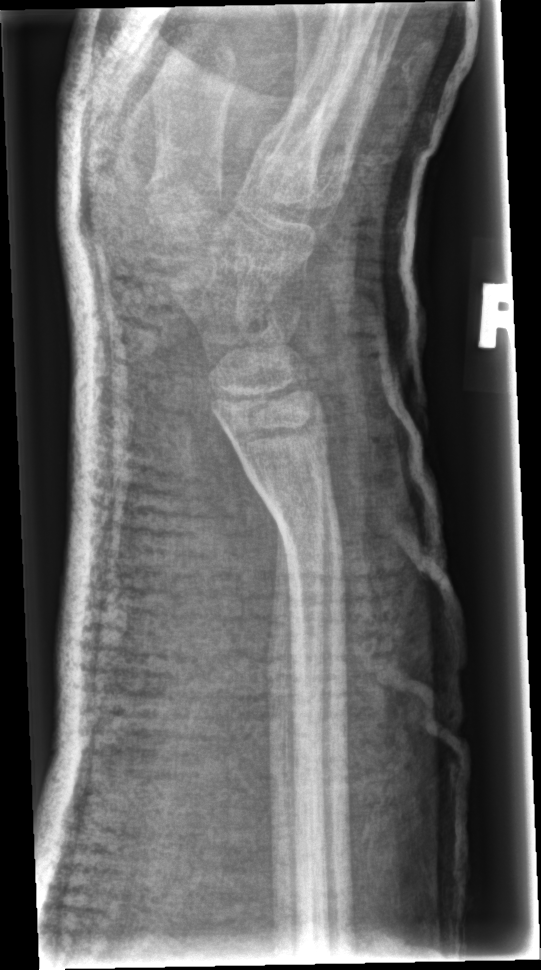 Right wrist radiograph · lat
AO code 23-M/2.1.
Fx: 252 476 346 581.